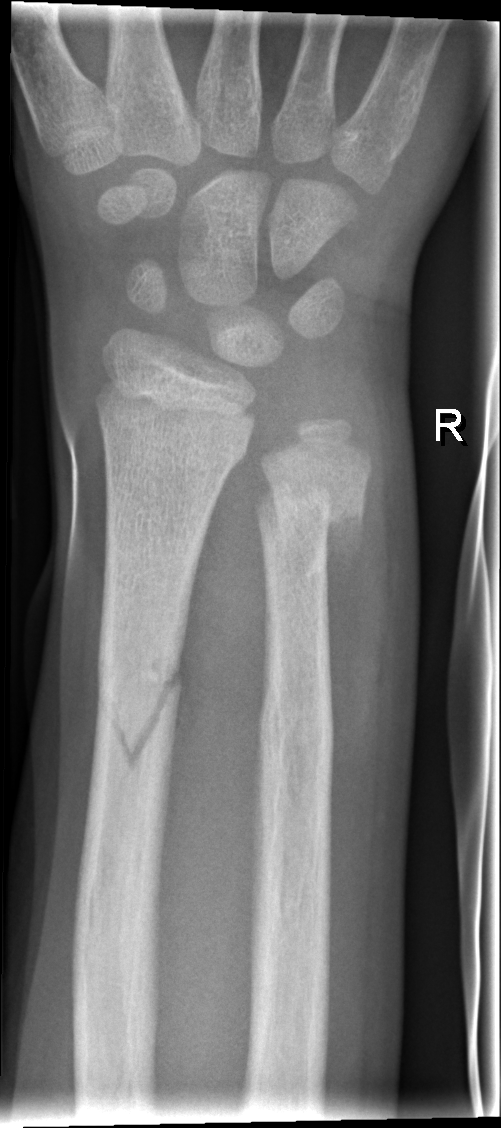 R wrist X-ray · frontal projection · initial study · image size 501x1128
(boxes as x1,y1,x2,y2 (top-left / bottom-right, pixel units))
AO classification = 22-D/2.1; 23u-M/3.1
fracture = 3 @ [x1=92, y1=632, x2=184, y2=778], [x1=251, y1=467, x2=369, y2=546], [x1=252, y1=676, x2=341, y2=773]